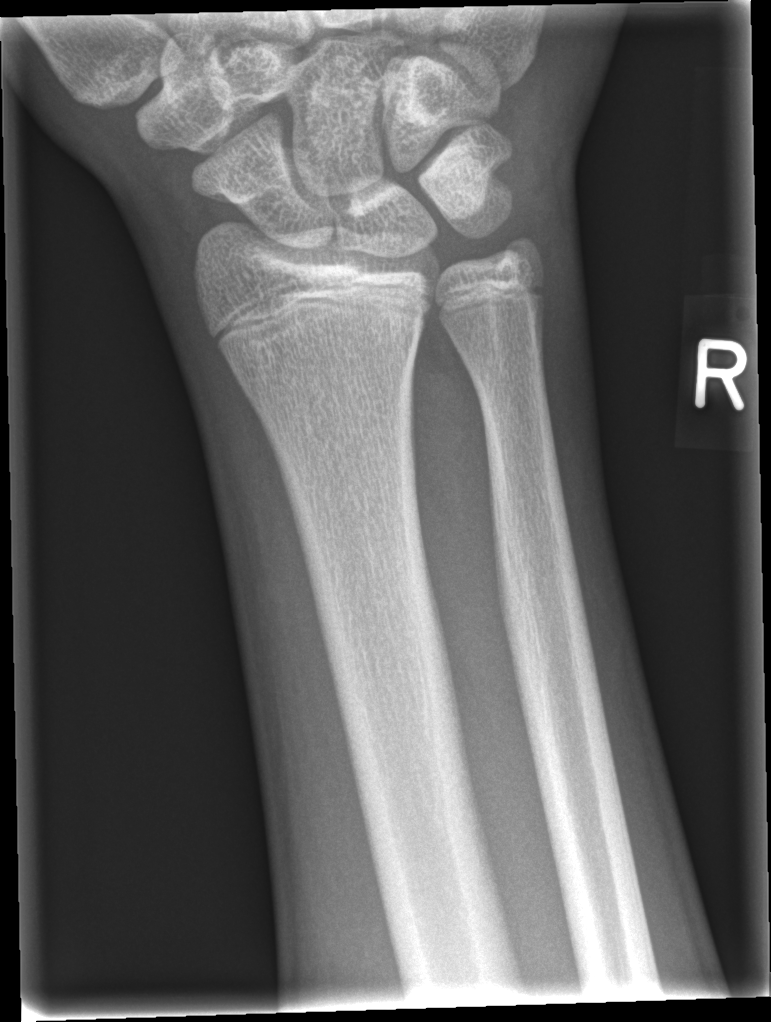 AP | Rt wrist plain film | detector: Siemens.
FINDINGS: Fracture: none labeled.